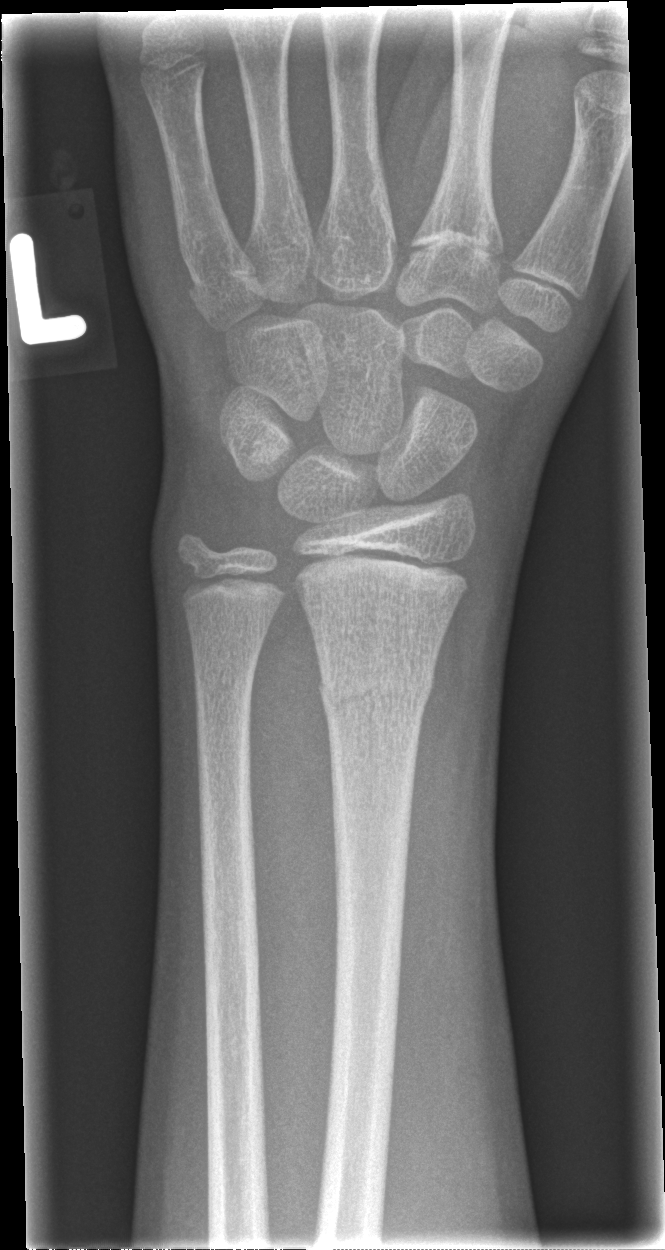

Frontal view; L wrist plain film; 665 x 1250 px:
{"_coords": "coordinates are [x1, y1, x2, y2] in image pixels", "fracture": "311 654 440 729", "ao": "23r-M/3.1"}